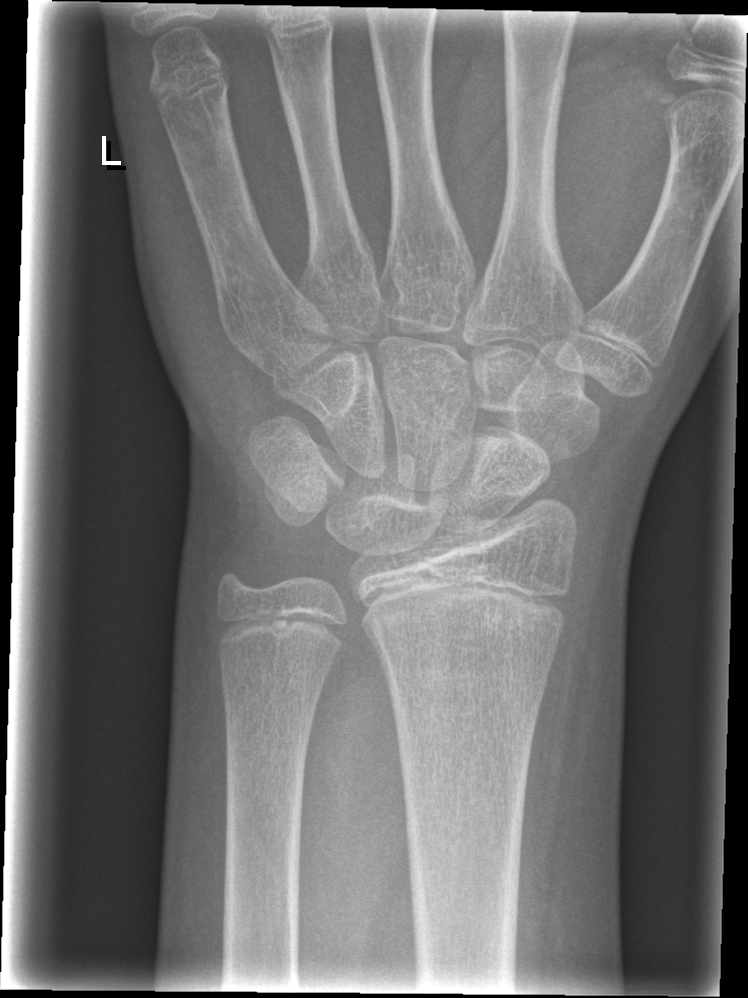
L pediatric wrist radiograph · posteroanterior view:
Findings: Fracture: present but not clearly seen in this view. AO/OTA classification: 23r-M/2.1.